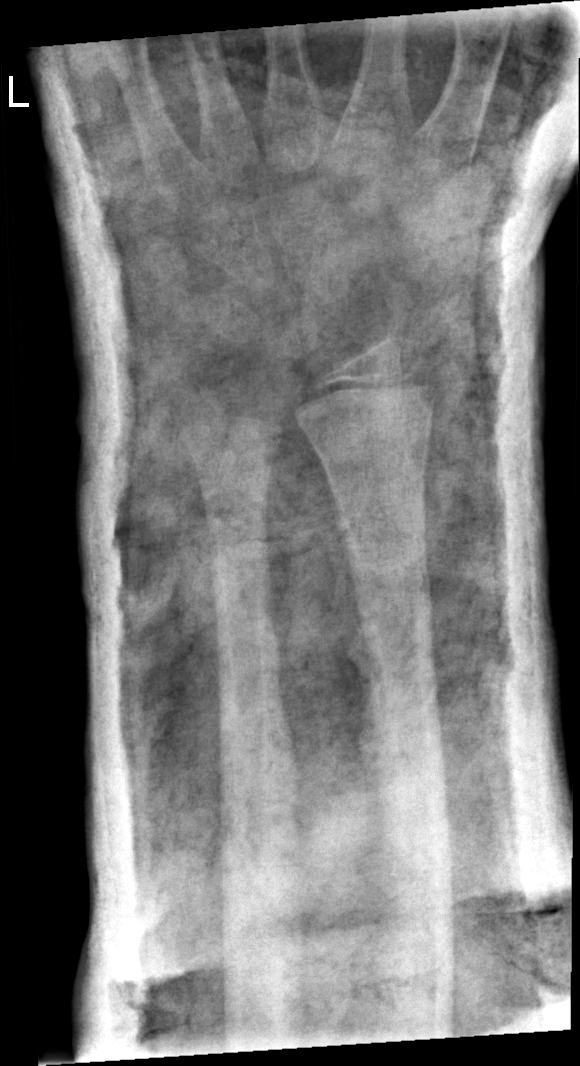
L wrist radiograph · PA/AP projection · 580x1066:
Findings: Bone fracture identified at [x1=340, y1=522, x2=441, y2=643] [x1=205, y1=534, x2=279, y2=629].